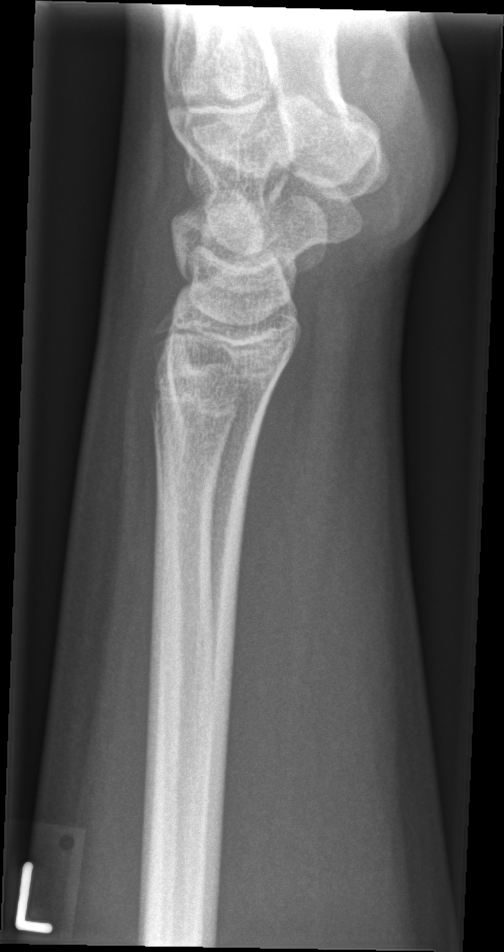 Lt plain radiograph of the wrist, lateral view, girl, 13.8 yo, image width 72.6 mm.
• No fracture labeled.